Lt wrist XR, AP projection, initial study

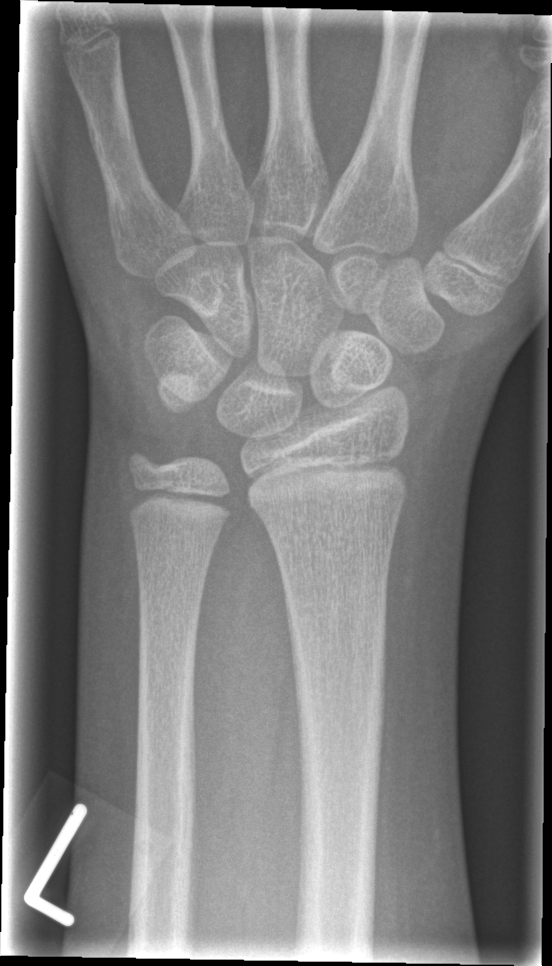

fracture: none labeled